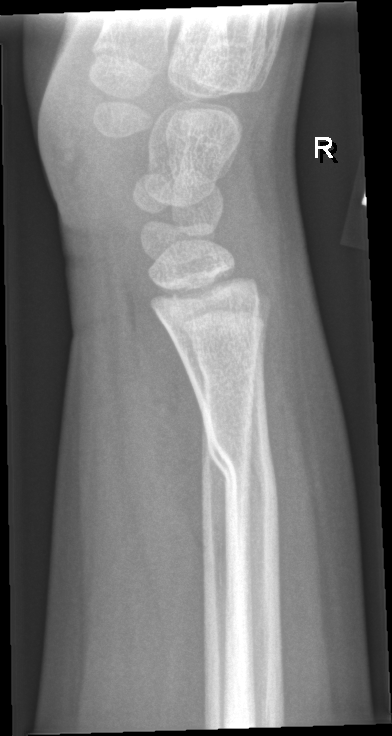

Right wrist plain film; lateral view; boy, 8.6 yo:
FINDINGS — (bounding boxes in image-pixel xyxy) Fracture classified AO/OTA 23-M/2.1. Fx identified at (left=201, top=423, right=281, bottom=501).